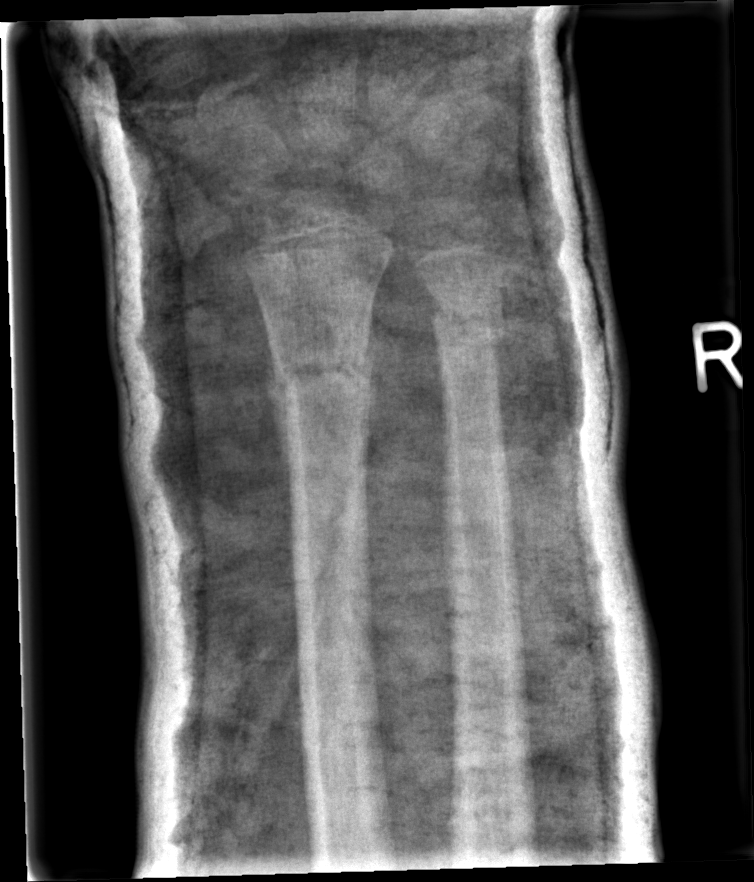 Right wrist plain radiograph of the wrist | posteroanterior projection | 7.3-year-old boy | cast in situ | 754 by 882 pixels
AO classification = 23-M/3.1
Fx = 264 343 373 416 | 428 296 508 351